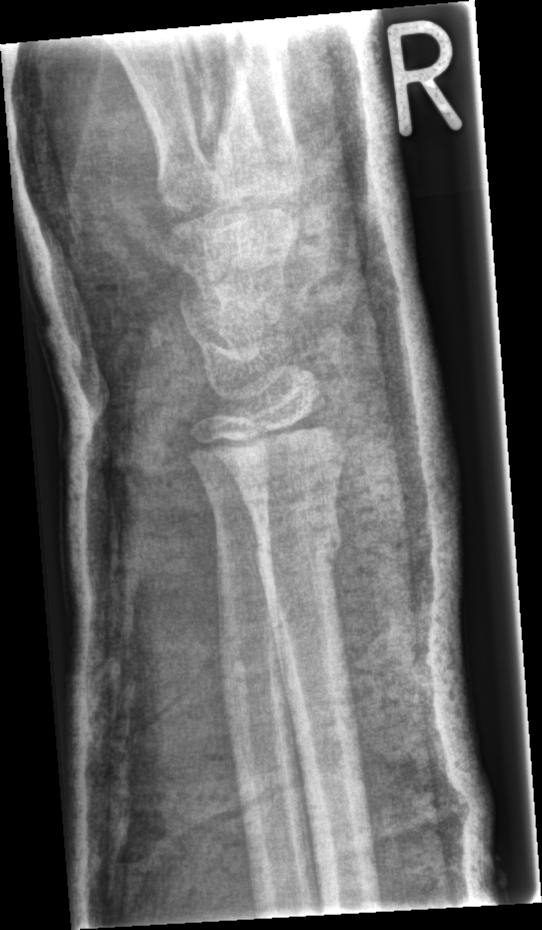

Right wrist X-ray; lateral projection; pediatric patient (female, age 8.2); follow-up study; image 78.0 mm wide.
bone fracture = <252,511>-<344,582>